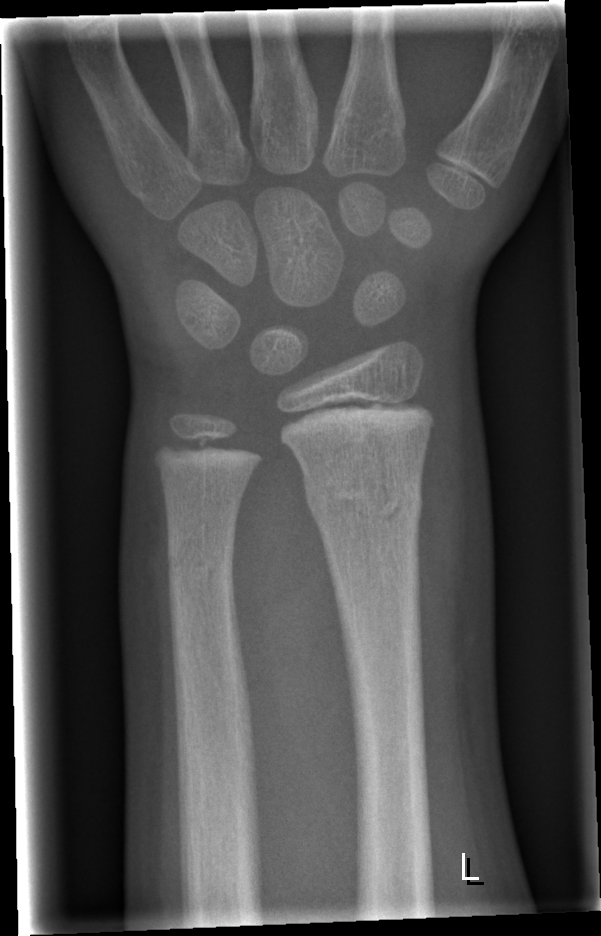

PA/AP; left wrist plain film; 601 x 936 px —
(bounding boxes in image-pixel xyxy)
Q: What is the AO/OTA classification?
A: AO/OTA classification: 23-M/2.1
Q: Any fracture seen?
A: Fx — [300, 462, 426, 530]; [163, 538, 242, 589]